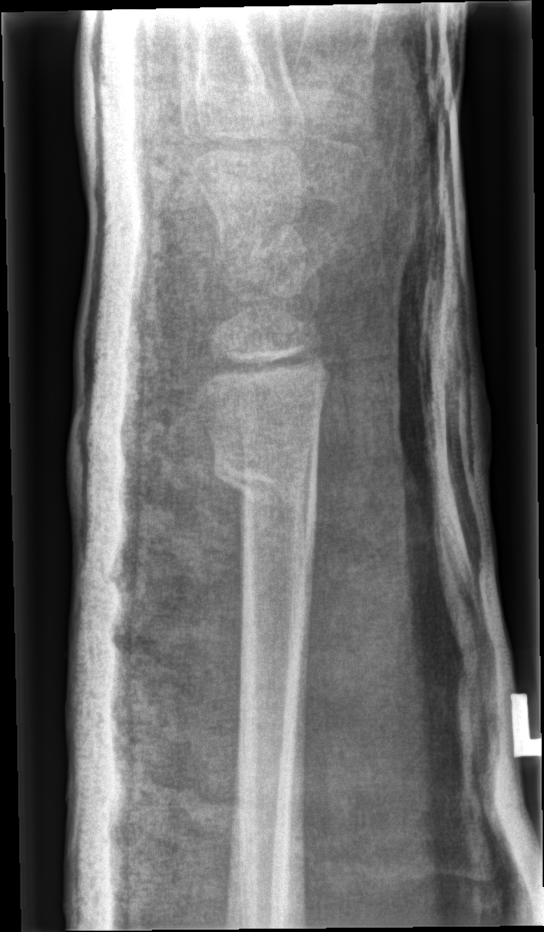 Left wrist XR, lat view, age 7.7 y, female, follow-up, imaged through cast, 544 by 932 pixels:
Fracture = 1 @ bbox(209, 448, 319, 536)
AO classification = 23r-M/2.1